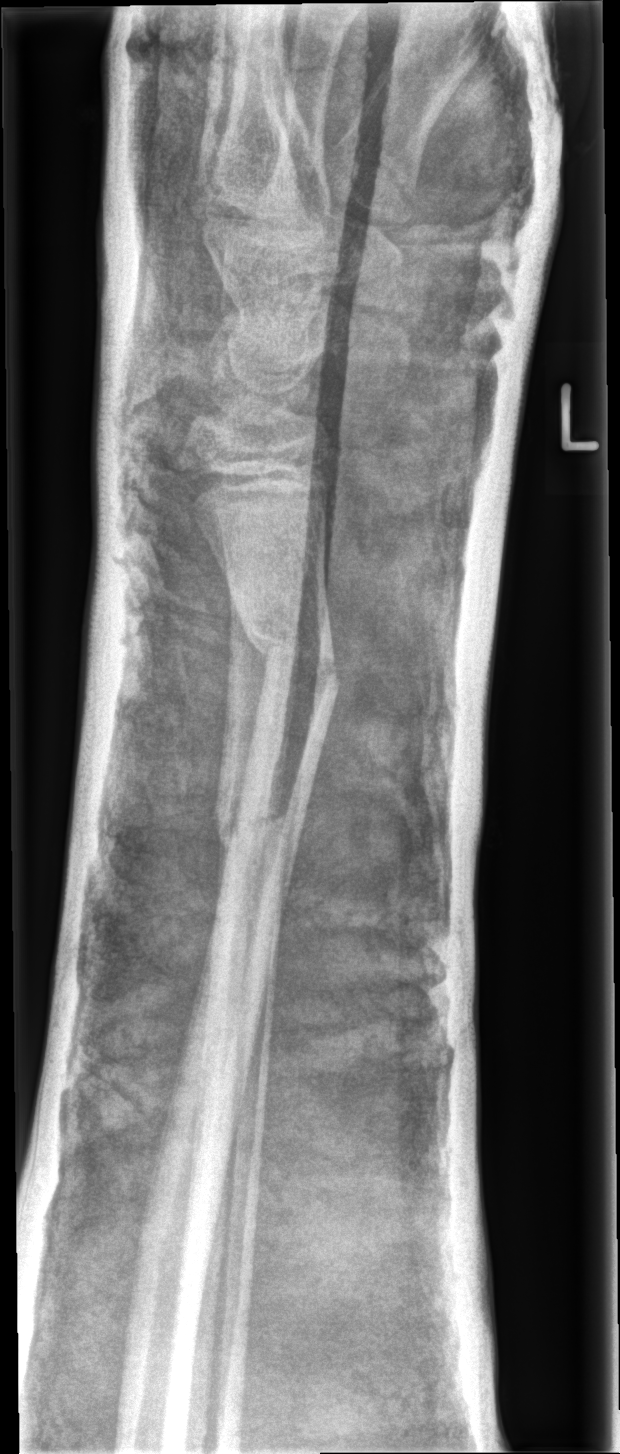

Lat projection, Lt pediatric wrist radiograph, 12.8-year-old boy, follow-up study, 89.3 mm image width.
Fractures — (left=244, top=616, right=343, bottom=704) (left=209, top=788, right=294, bottom=856).